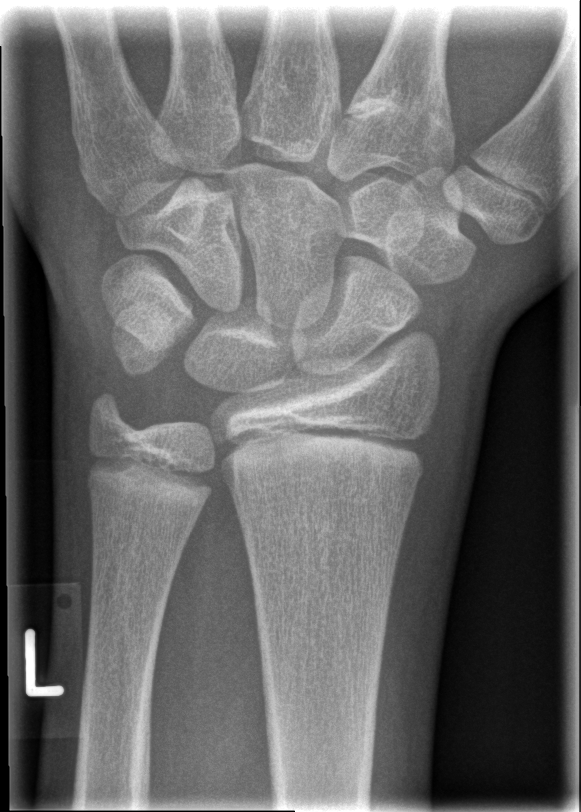
Lt wrist radiograph · frontal · 13.8-year-old male · index exam · acquired on Siemens · 581x812.
Q: Is there a fracture?
A: Fx: none